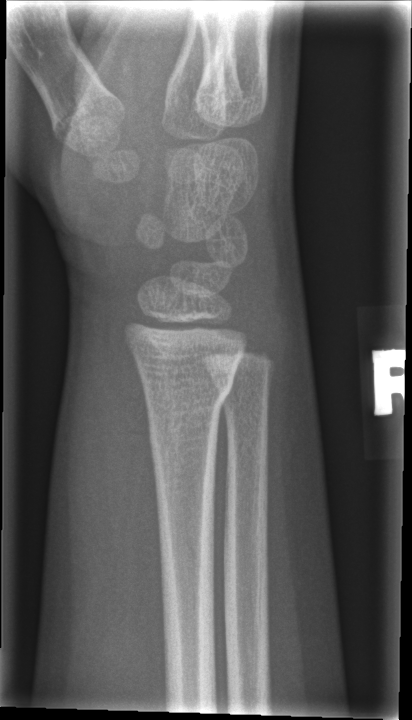 Right wrist radiograph · lateral:
- Fracture identified at [138, 367, 238, 424].